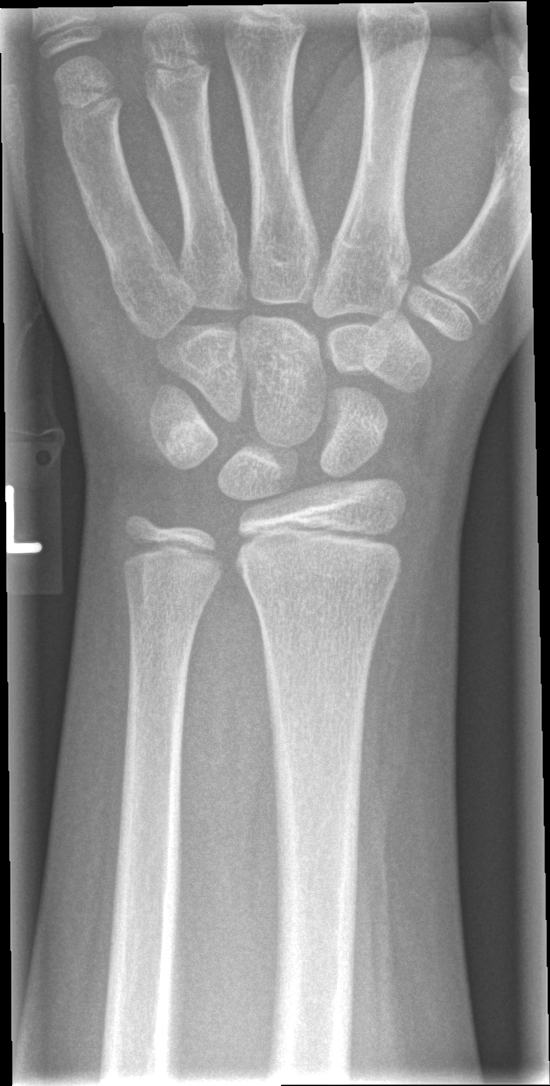
Left plain radiograph of the wrist | PA/AP | pediatric patient (male, age 11.3) | presentation radiograph —
- Fracture present but not clearly seen in this view.